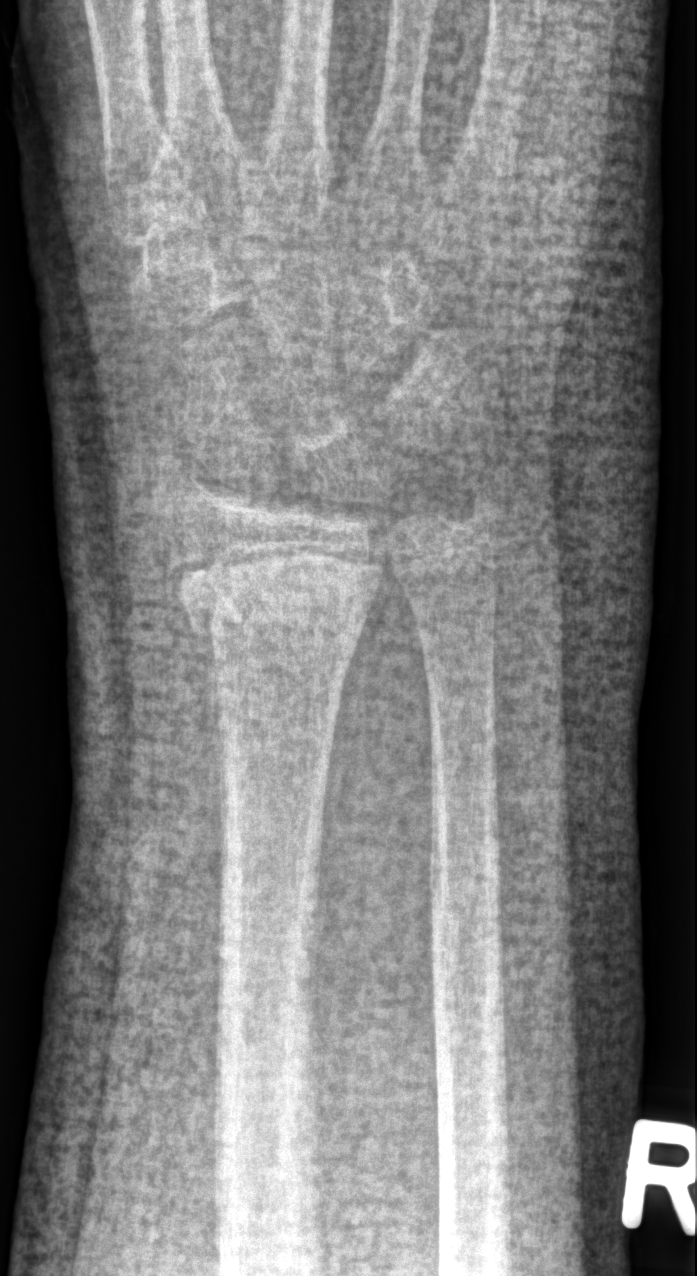

Posteroanterior view, R pediatric wrist radiograph, 14.6y M:
FINDINGS: Fracture identified at bbox(168, 552, 388, 644) bbox(453, 461, 518, 537). AO code 23-E/2.1; 23u-E/7.